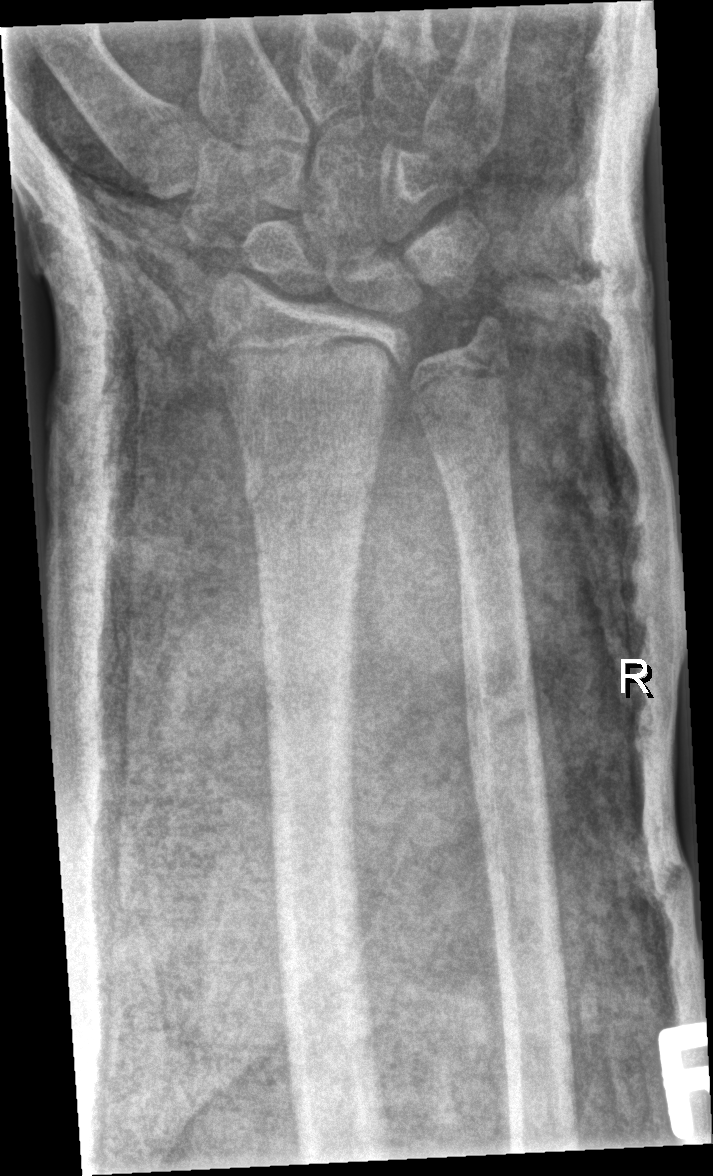 PA/AP projection; right wrist XR; in cast; acquired on Siemens; image 102.7 mm wide; image size 713x1176 —
(pixel coordinates, top-left origin, xyxy)
Fx: [x1=239, y1=435, x2=379, y2=526]